L pediatric wrist radiograph | lat view | acquired on Siemens | 555 x 1568 px: 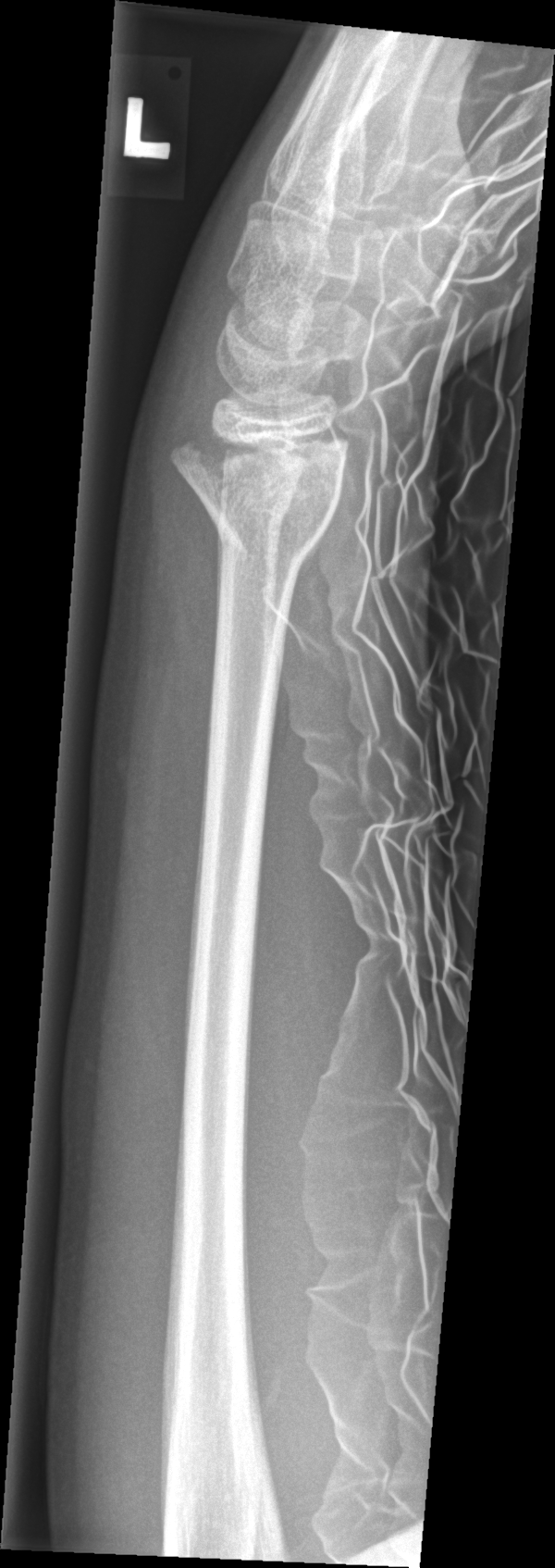 Q: Is there a fracture?
A: Fracture — [169, 421, 352, 589]